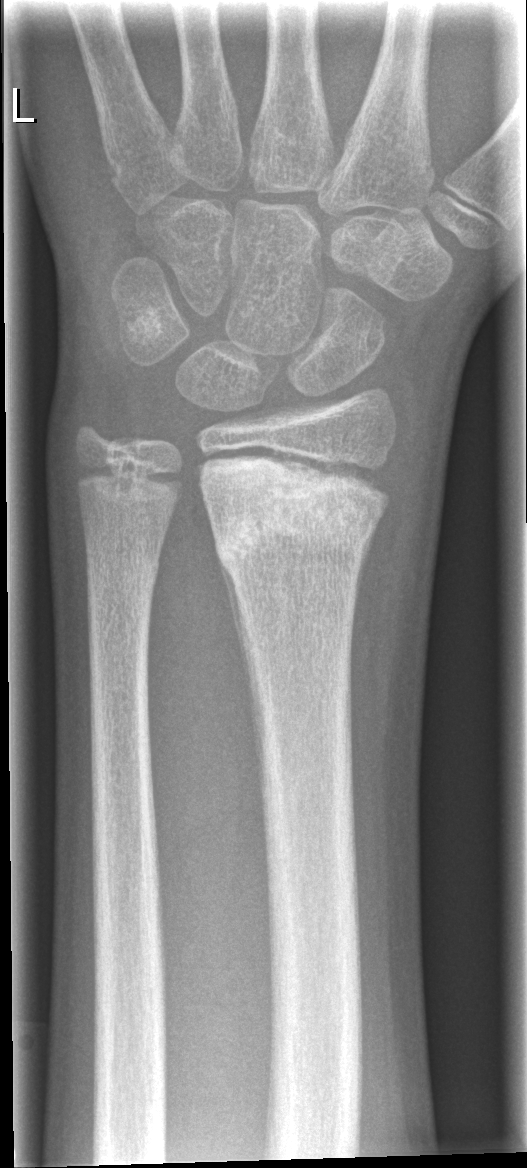

PA view; Lt plain radiograph of the wrist; Siemens:
FINDINGS — One periosteal new bone at 218,553,253,692. AO/OTA classification: 23r-M/3.1. One Fx at 206,467,394,573.